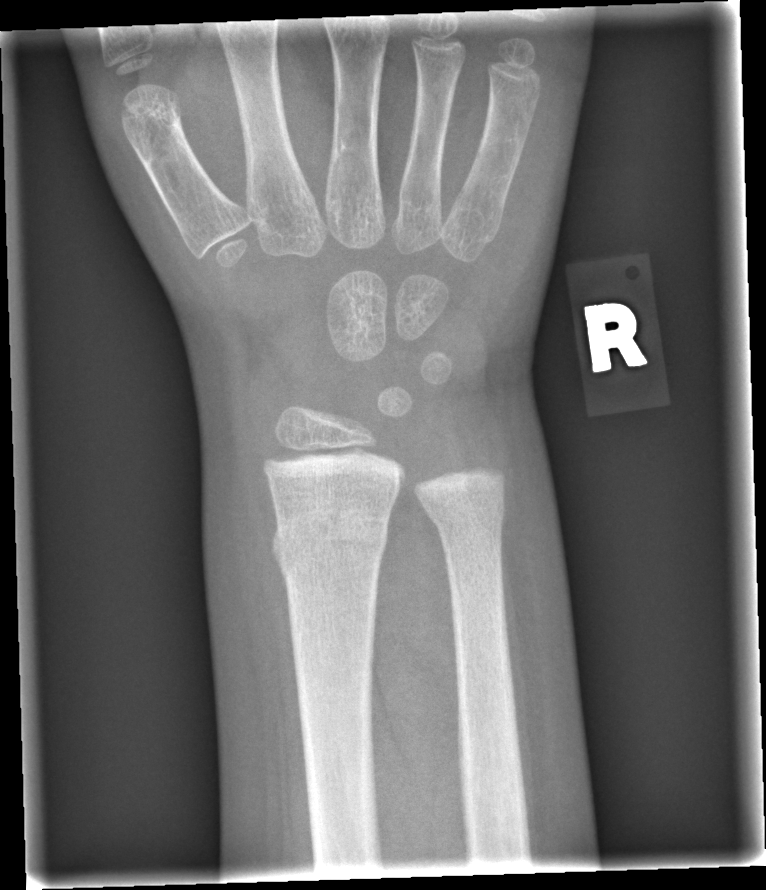
Posteroanterior projection | Rt plain radiograph of the wrist | age 4.1 y, male | 766 x 890 px
* Coordinates are [x1, y1, x2, y2] in image pixels.
* Fracture identified at <270,499>-<392,582>; <417,478>-<510,542>.
* Fracture classified AO/OTA 23-M/2.1.